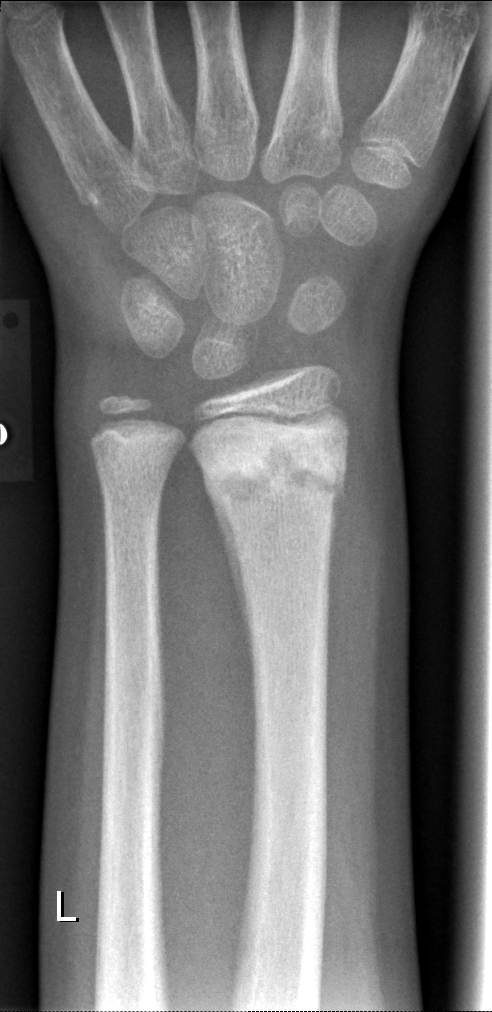
Frontal projection, Lt pediatric wrist radiograph, pediatric patient (girl, age 8), subsequent exam
Q: Locate any fractures.
A: Fracture identified at (189, 420, 353, 520)
Q: Bone density?
A: Decreased bone density (osteopenia)
Q: Is there periosteal reaction?
A: Periosteal thickening: (196, 457, 258, 741), (328, 467, 347, 594)